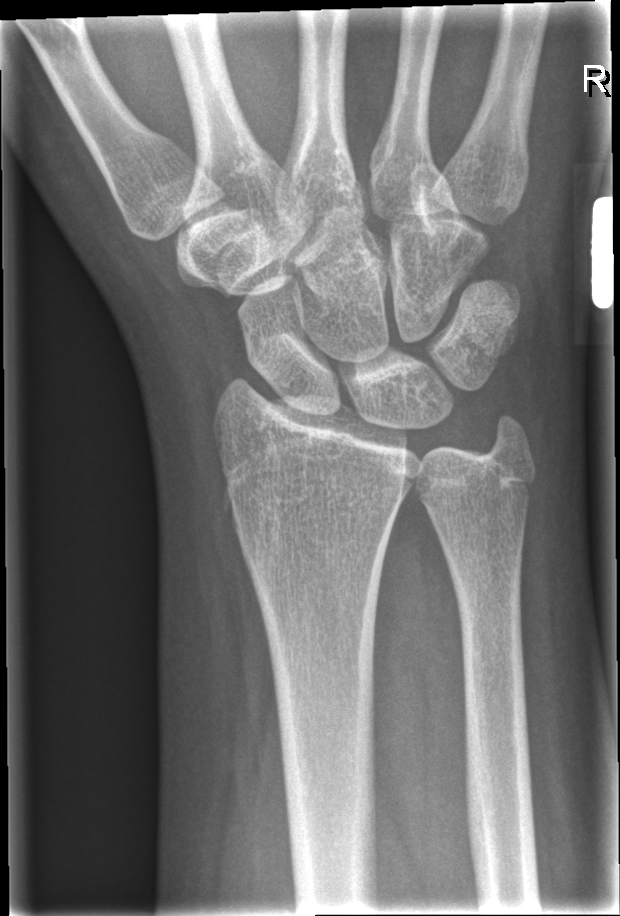
AP projection, R wrist XR, Siemens, image width 89.3 mm:
Q: Is there a fracture?
A: No fracture labeled